L wrist X-ray · PA/AP · acquired on Siemens.

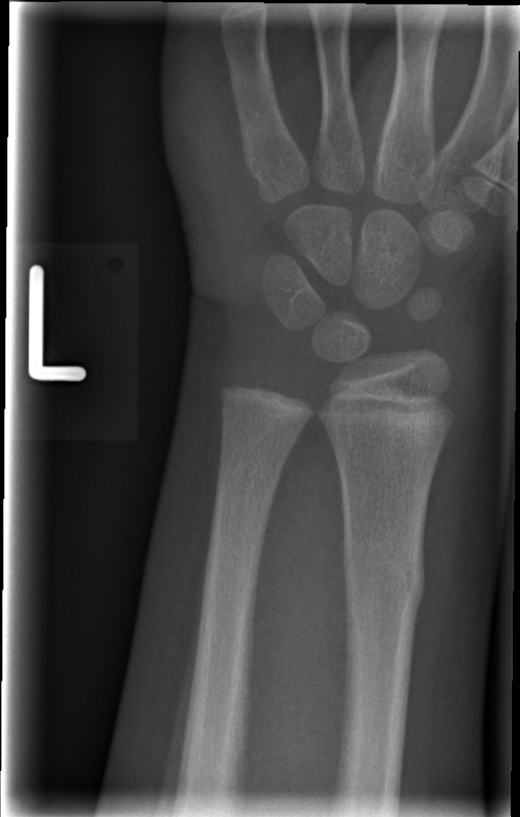 Findings: Bone fracture identified at [x1=344, y1=559, x2=428, y2=607].